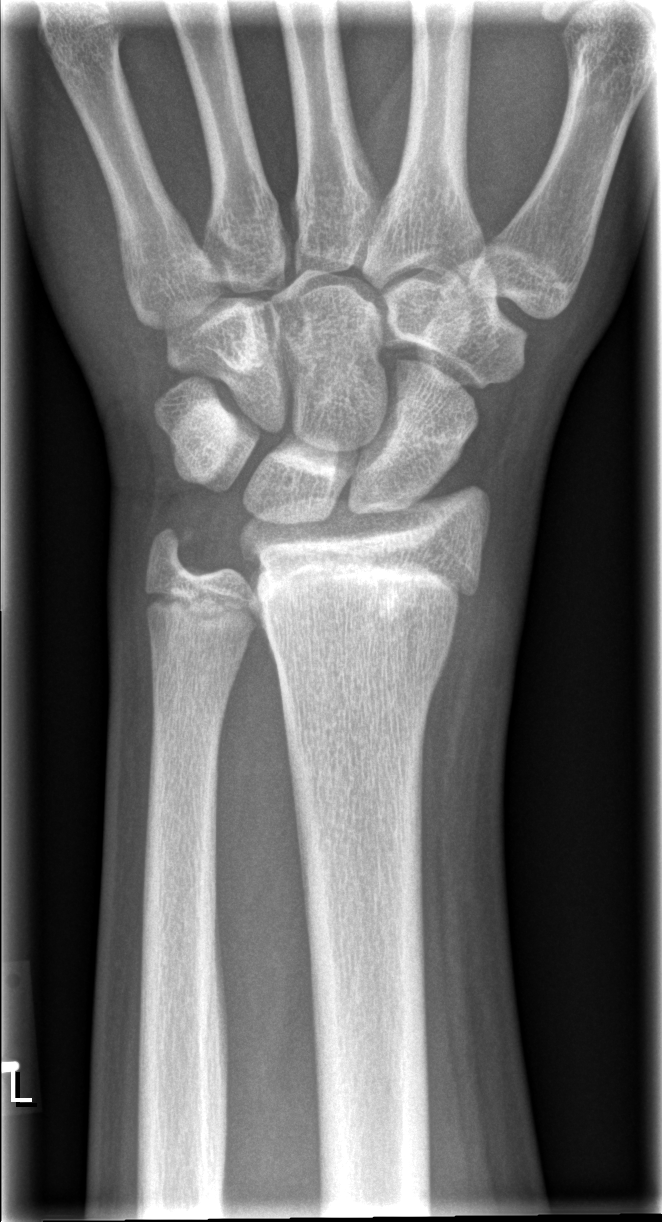
Posteroanterior projection; left wrist radiograph —
Pixel coordinates, top-left origin, xyxy.
Two Fx at [x1=247, y1=548, x2=487, y2=632], [x1=140, y1=517, x2=209, y2=582].
Fracture classified AO/OTA 23r-E/2.1; 23u-E/7.